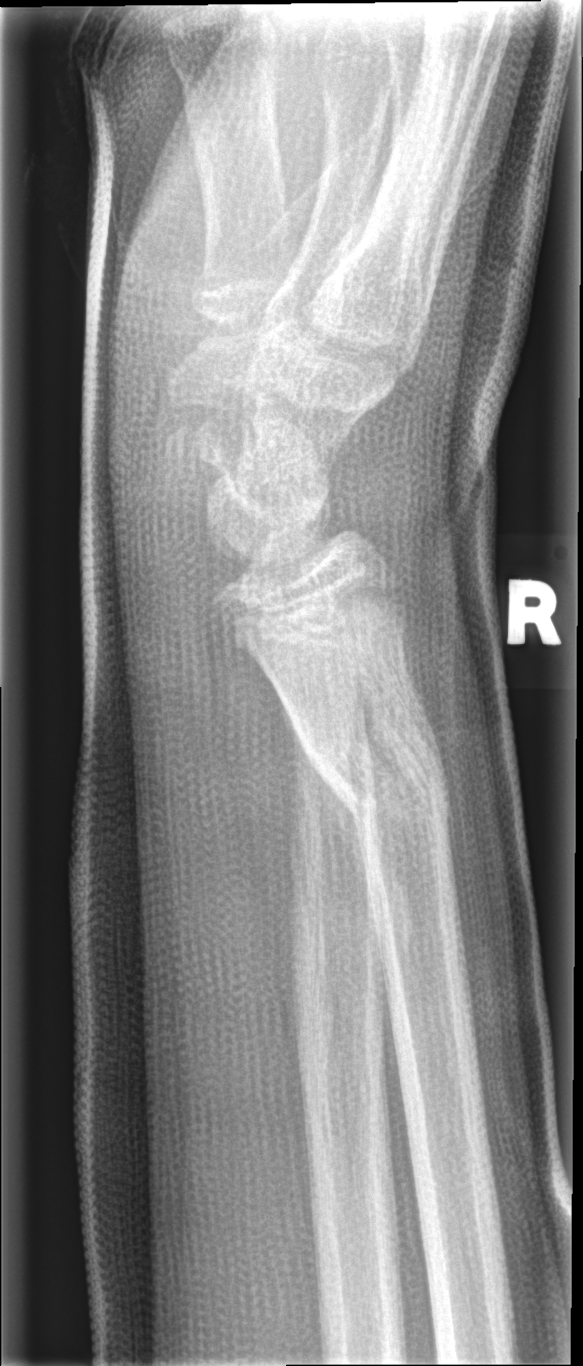
Rt plain radiograph of the wrist; lateral projection; male, 17 yo:
Bounding boxes in image-pixel xyxy.
AO/OTA classification: 23-M/3.1.
Fx — 288,669,457,842.